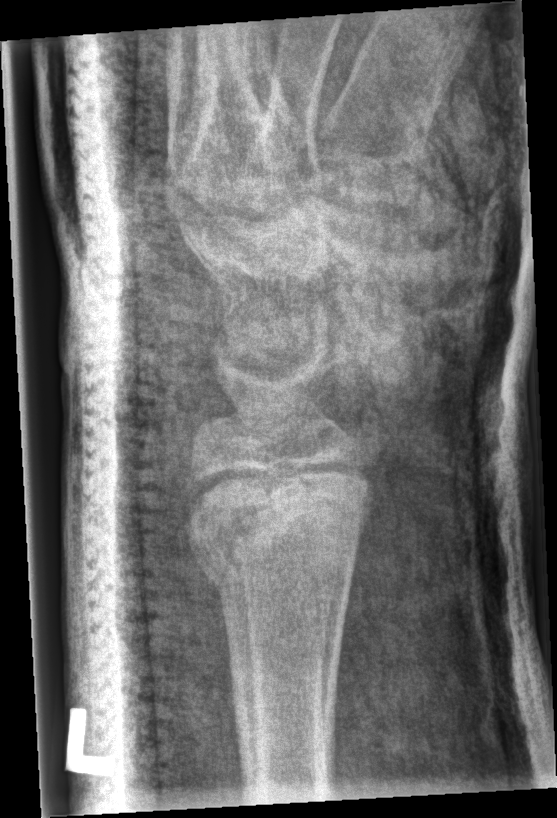

Left wrist radiograph | lat projection | age 13.7 y, male | cast in situ
FINDINGS — Bone fracture — (left=175, top=470, right=380, bottom=595). AO/OTA classification: 23r-E/2.1; 23u-E/7.